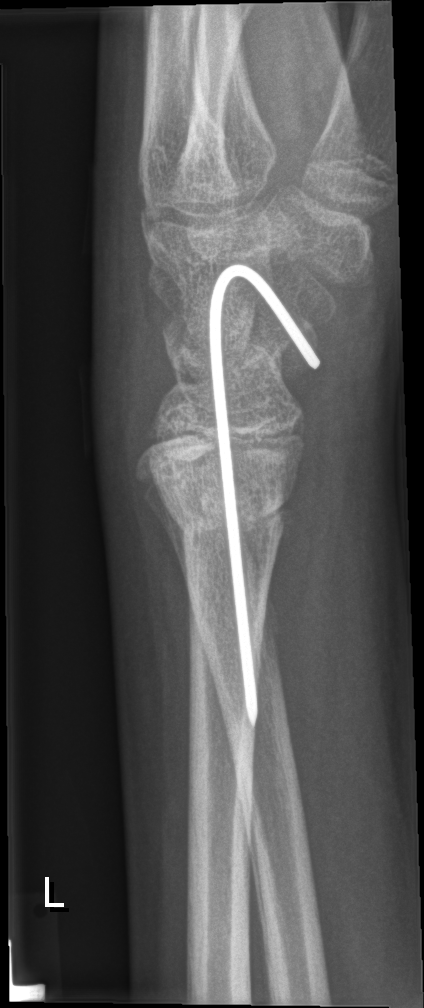 L wrist radiograph, lateral view:
One Fx at 146,424,307,563.
Metal identified at 206,262,321,727.
Fracture classified AO/OTA 23r-M/3.1; 23u-M/2.1; 23u-E/7.